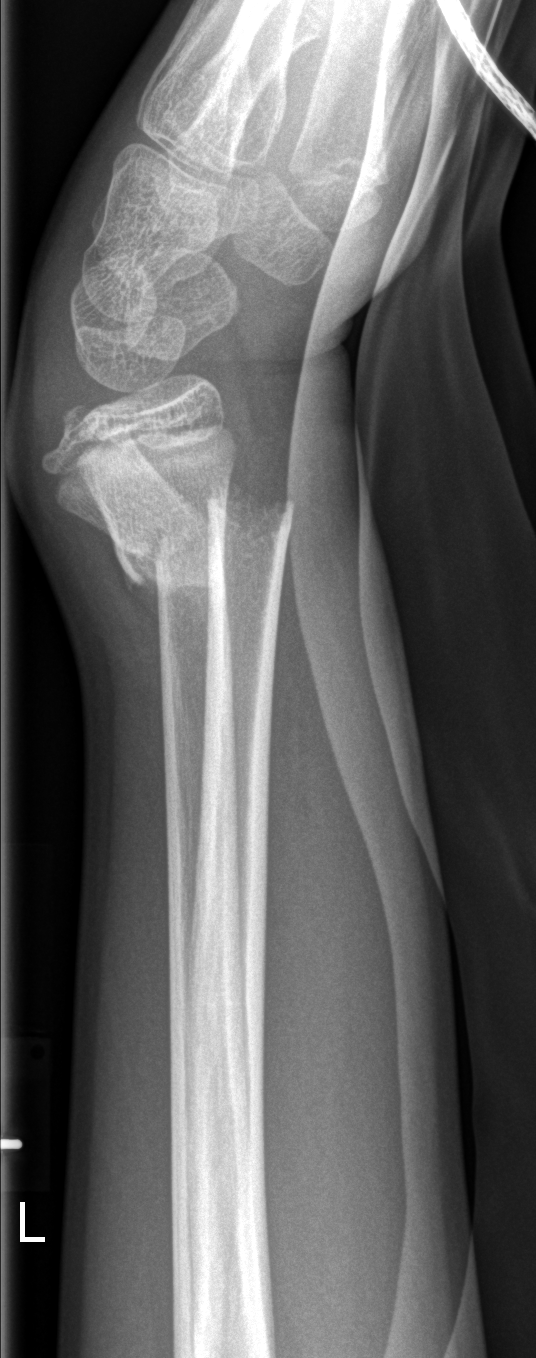 Lat view, left wrist X-ray, detector: Siemens, 536 by 1358 pixels:
Pixel coordinates, top-left origin, xyxy.
Bone fracture: bbox(114, 476, 300, 595) bbox(139, 502, 240, 578) bbox(53, 393, 105, 448).
AO/OTA classification: 23r-M/3.1; 23u-M/2.1; 23u-E/7.